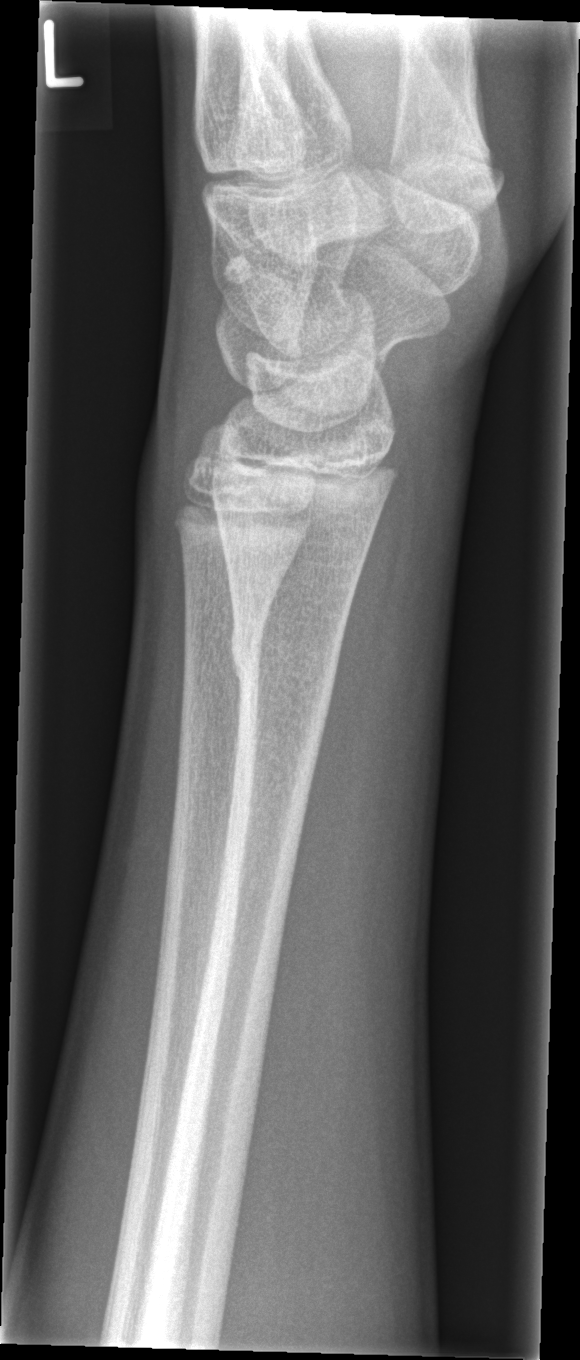

Left wrist plain film; lat projection; pediatric patient (boy, age 13.5)
AO code 23r-M/2.1. Bone fracture: [225, 617, 342, 714].